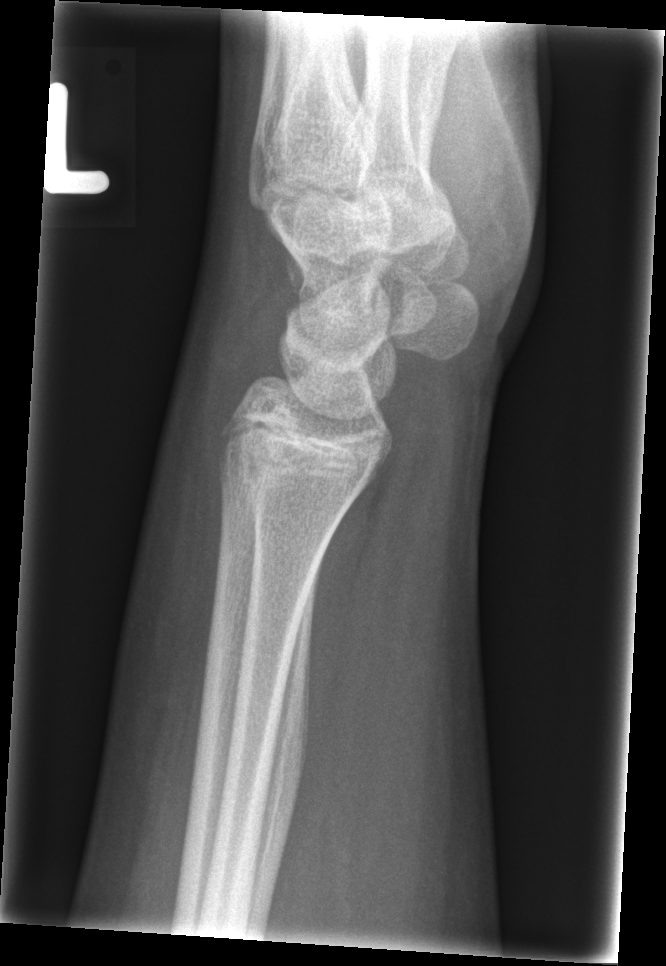

Lt wrist X-ray; lateral projection; 12.6y F —
Bone fracture: none labeled